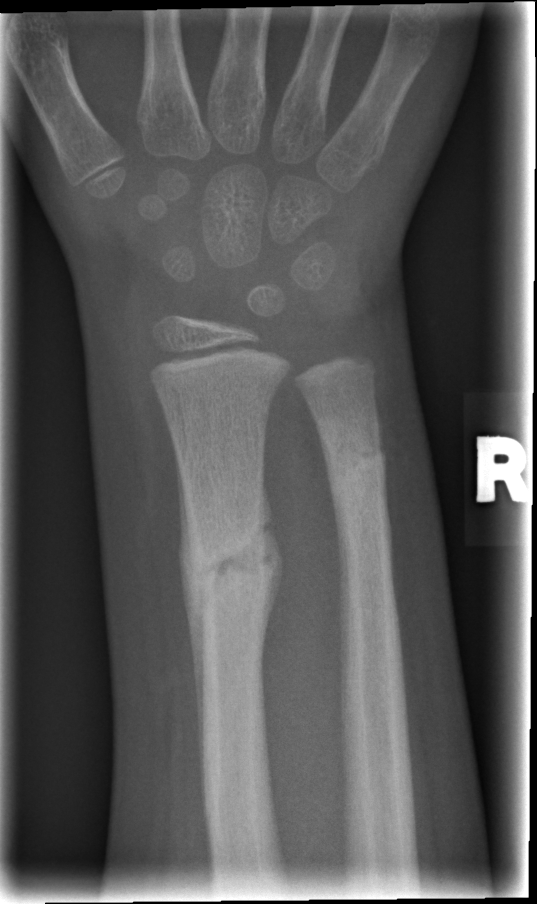
R wrist XR; PA/AP view; 4.5-year-old female; follow-up study —
AO classification = 23-M/3.1
fracture = 2 @ <178,495>-<281,645> <318,427>-<392,502>
periosteal reaction = 2 @ <172,438>-<209,809>; <260,478>-<284,663>
osteopenia = present